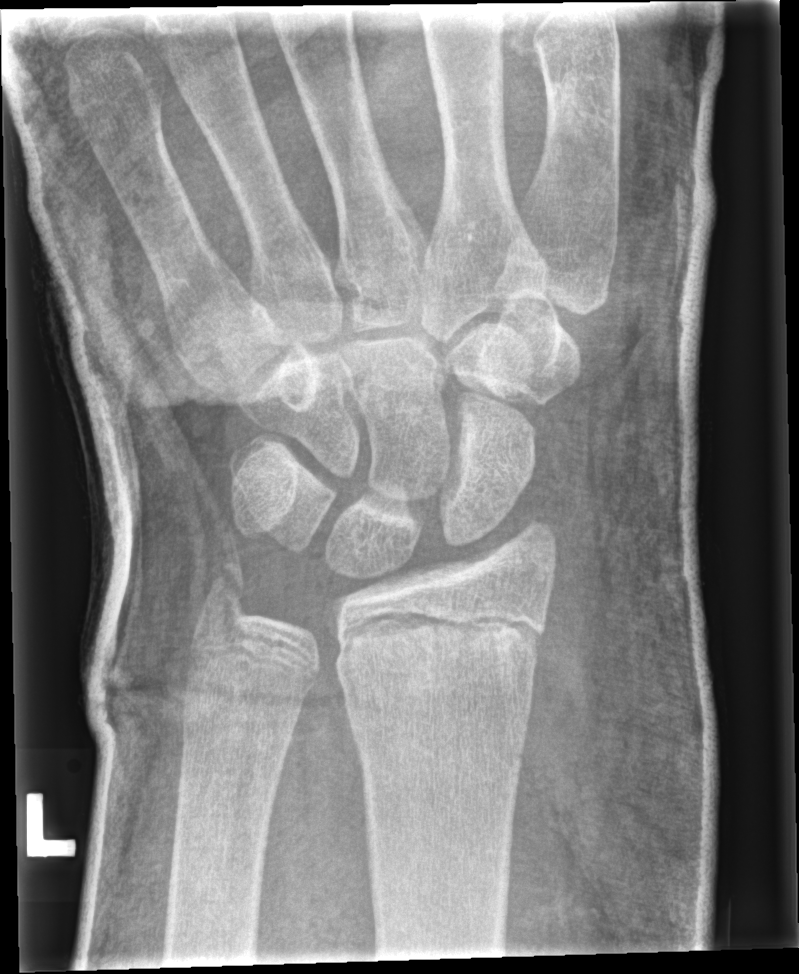
Posteroanterior view · left wrist plain radiograph of the wrist · 15.6-year-old male · subsequent exam · cast in situ · 799 by 974 pixels.
* Bounding boxes in image-pixel xyxy.
* AO code 23r-E/2.1; 23u-E/7.
* Fx: <331,607>-<544,723>; <194,552>-<262,645>.